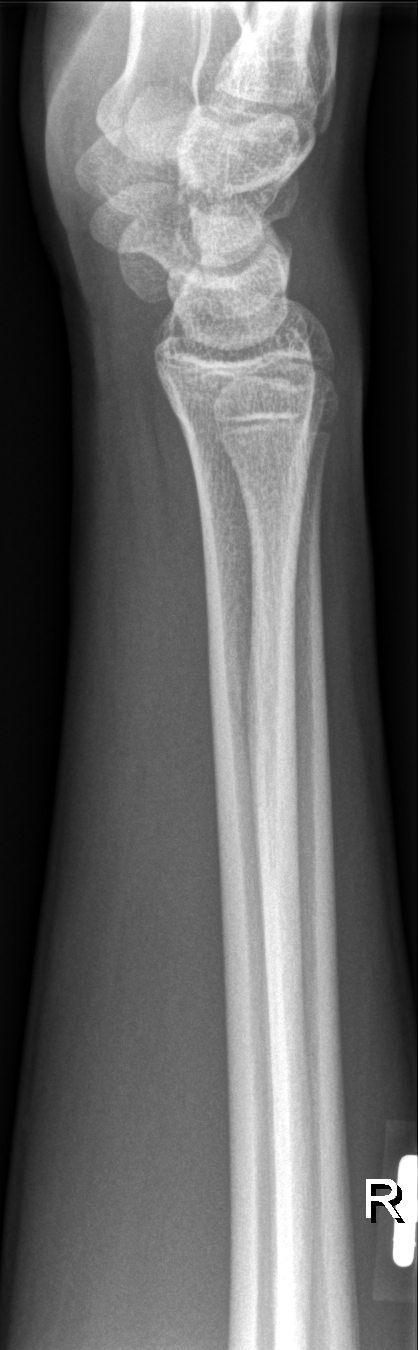
Right wrist XR · lat projection · age 15.7 y, boy —
Findings: Fracture: none labeled.